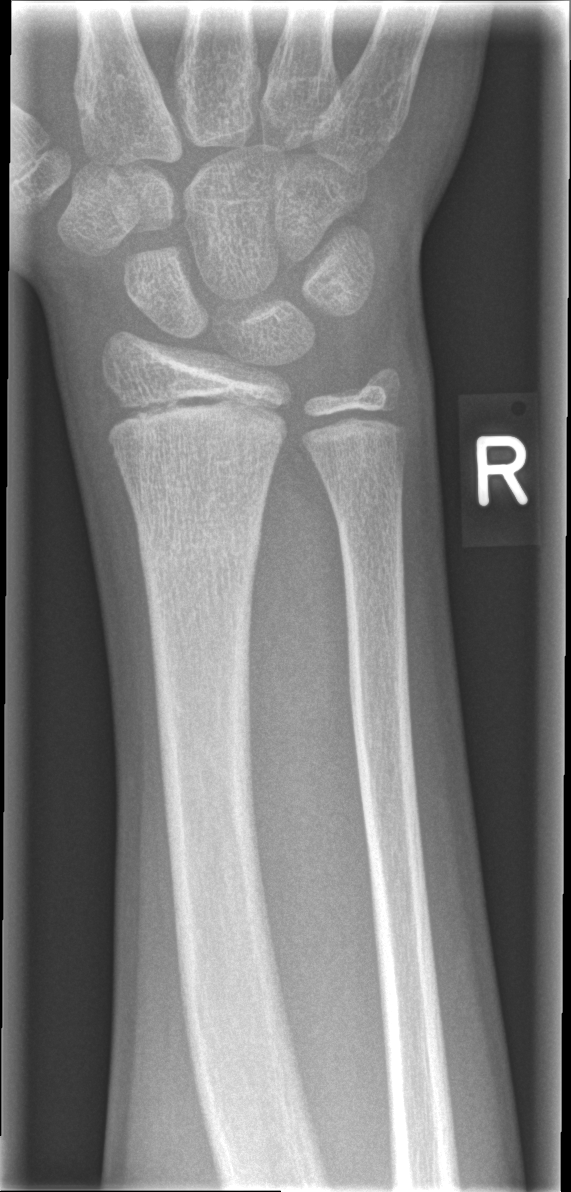
Right wrist radiograph, AP projection, pediatric patient (boy, age 10.3), presentation radiograph:
AO/OTA classification: 23r-M/2.1. Fracture: (left=136, top=512, right=266, bottom=574).